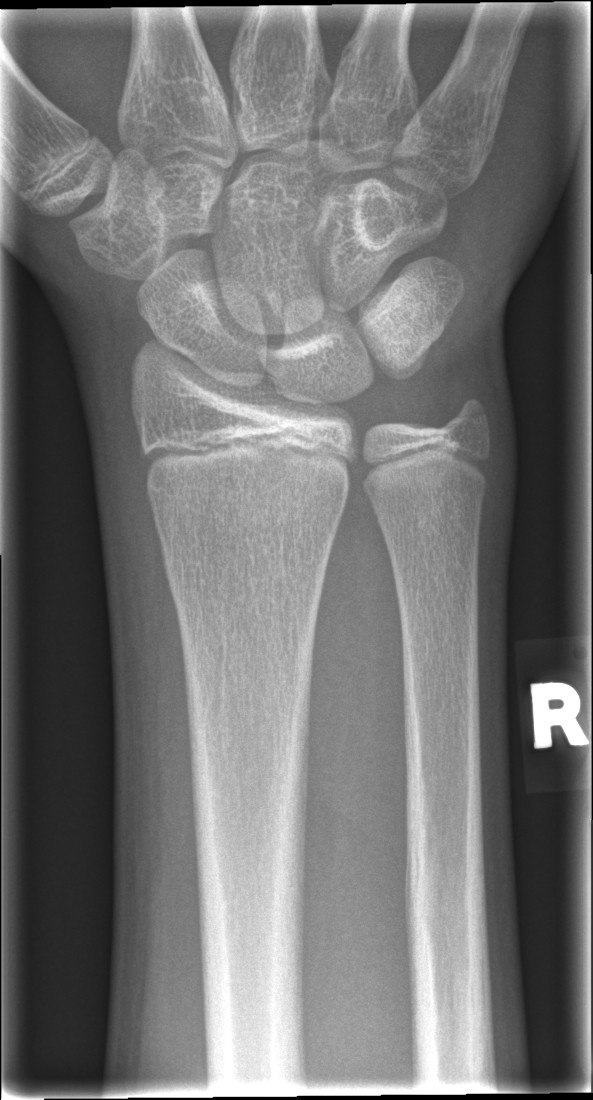
R wrist plain film; AP
* Fracture: 159 531 333 606; 442 390 496 448.